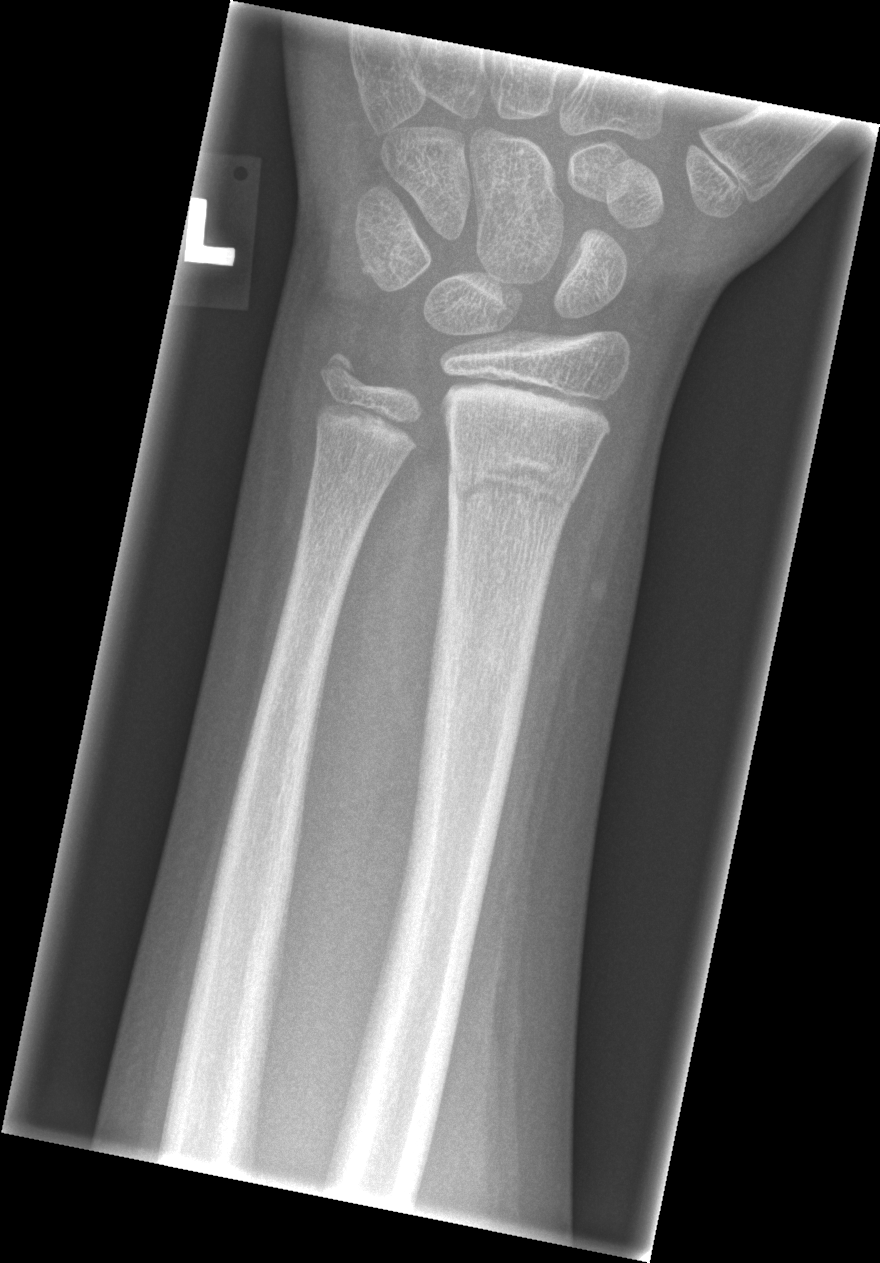

Left wrist XR · AP projection · initial study:
* AO/OTA classification: 23r-M/3.1; 23u-E/7.
* Two bone fractures at [443, 448, 581, 522], [316, 346, 368, 403].
* Two soft-tissue findings at [510, 434, 654, 800], [263, 225, 357, 530].